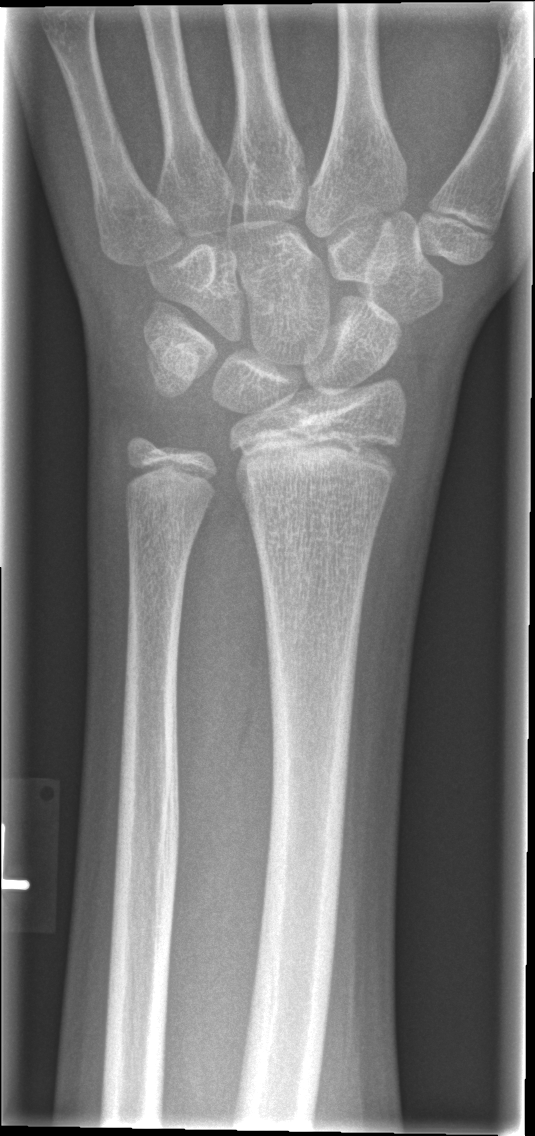
Posteroanterior, L wrist radiograph, 12.2-year-old female.
Findings: Fracture: none labeled.